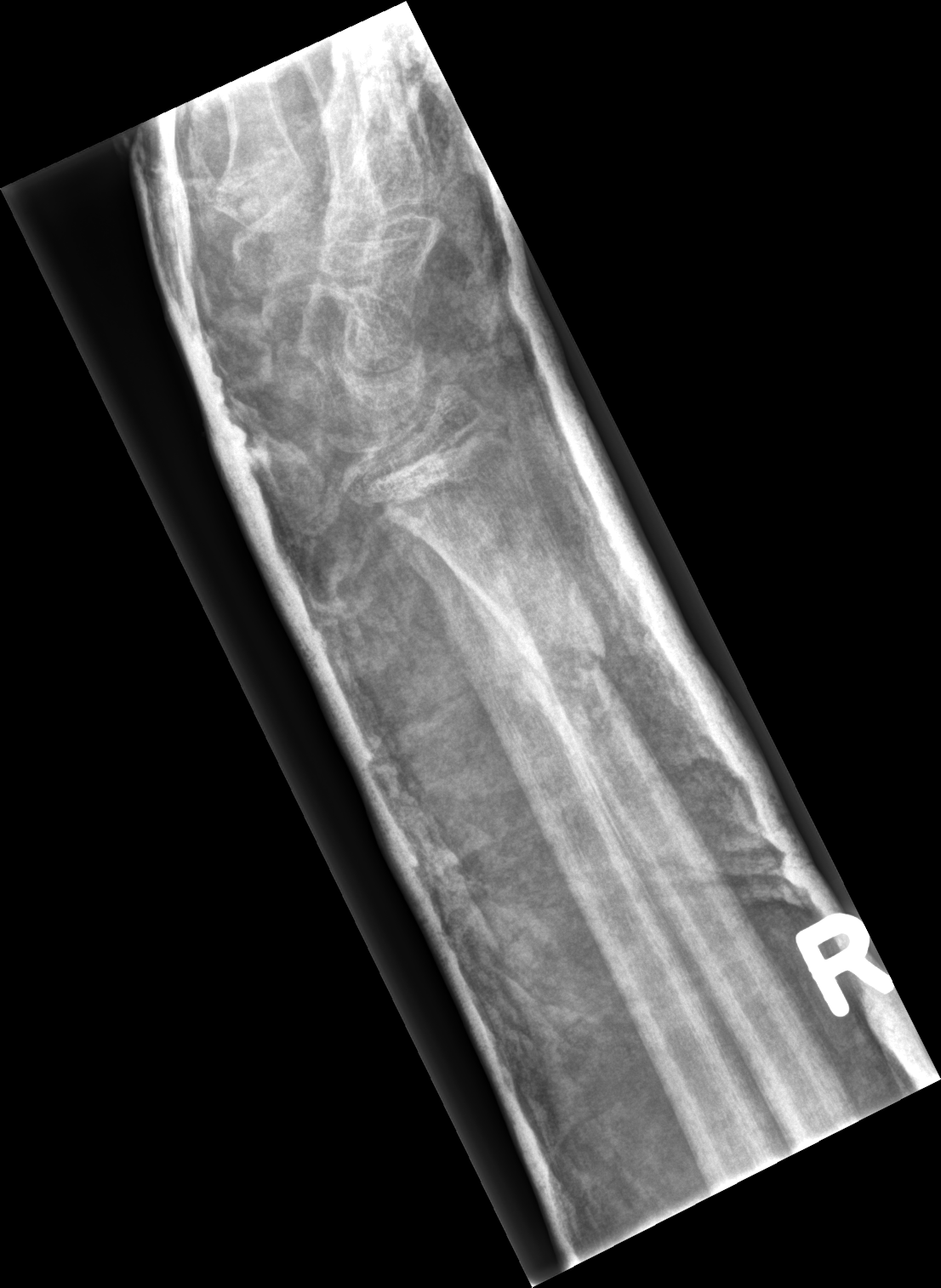 Lat view, Rt plain radiograph of the wrist, pediatric patient (male, age 14.9), follow-up study, cast present, detector: Siemens —
FINDINGS: (coordinates are [x1, y1, x2, y2] in image pixels) Fx — (509, 611, 619, 704) (428, 570, 510, 668).